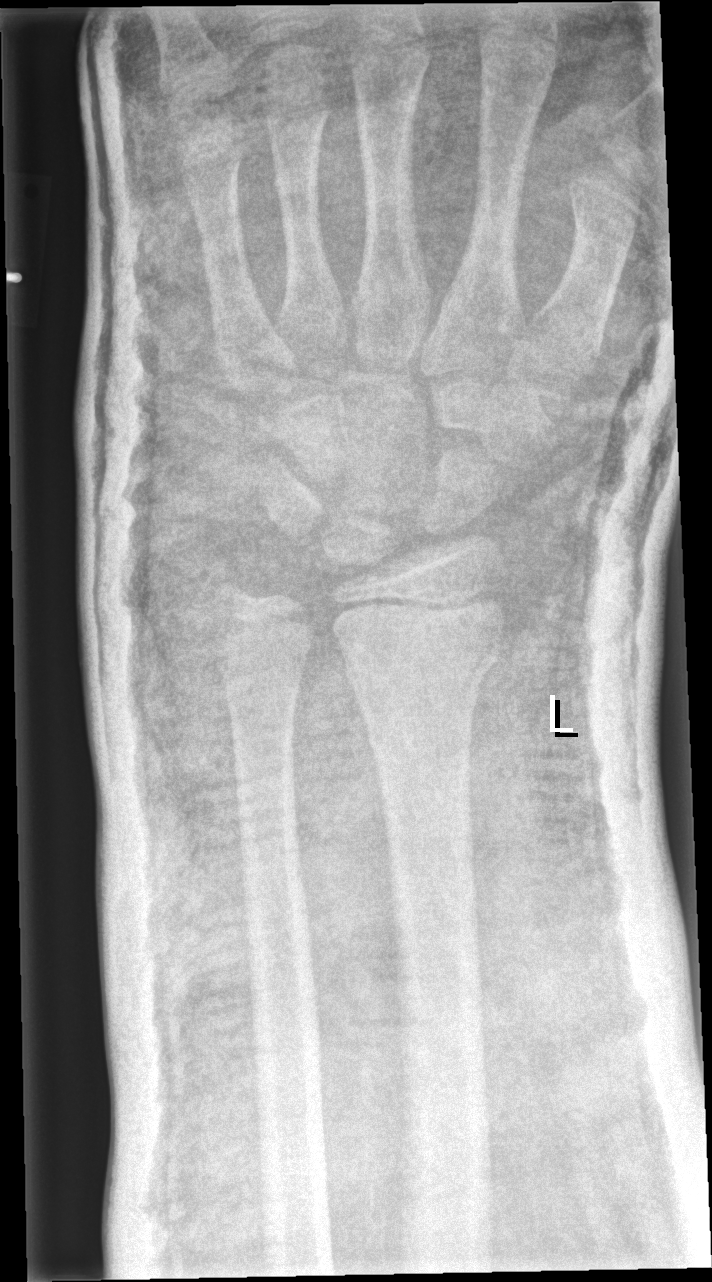
Left wrist X-ray · PA/AP projection · in cast · 712 by 1282 pixels —
fracture: 1 @ 339,615,510,707